Lateral view · right plain radiograph of the wrist · male, 9.3 yo · Siemens: 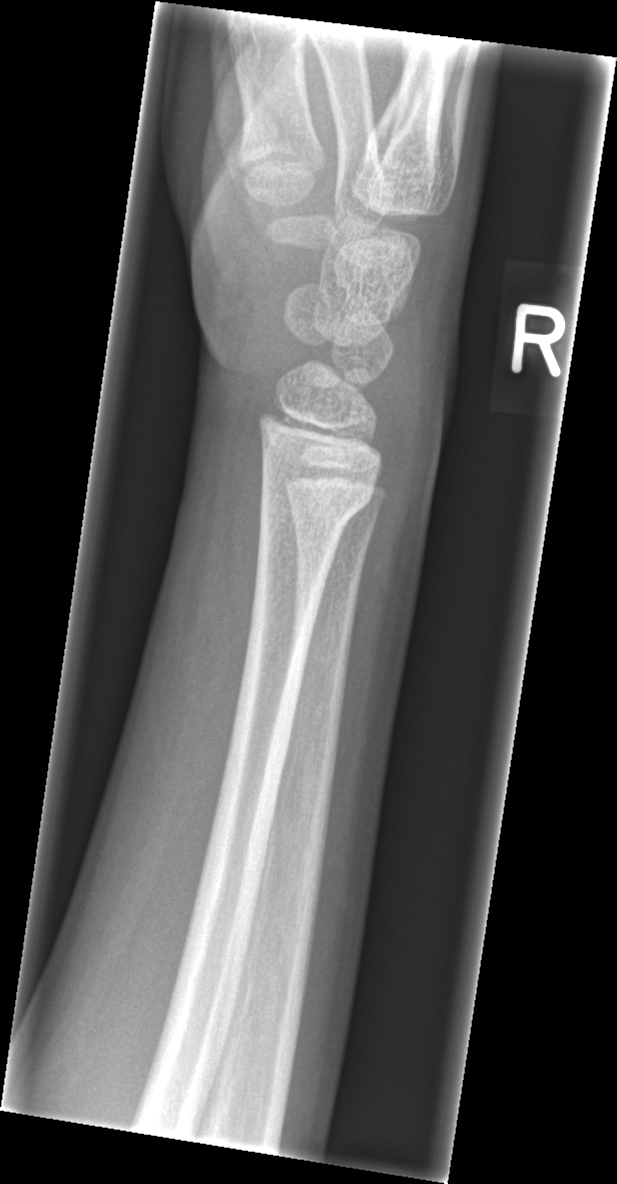
Bone fracture identified at bbox(256, 479, 376, 533). AO code 23r-M/2.1.